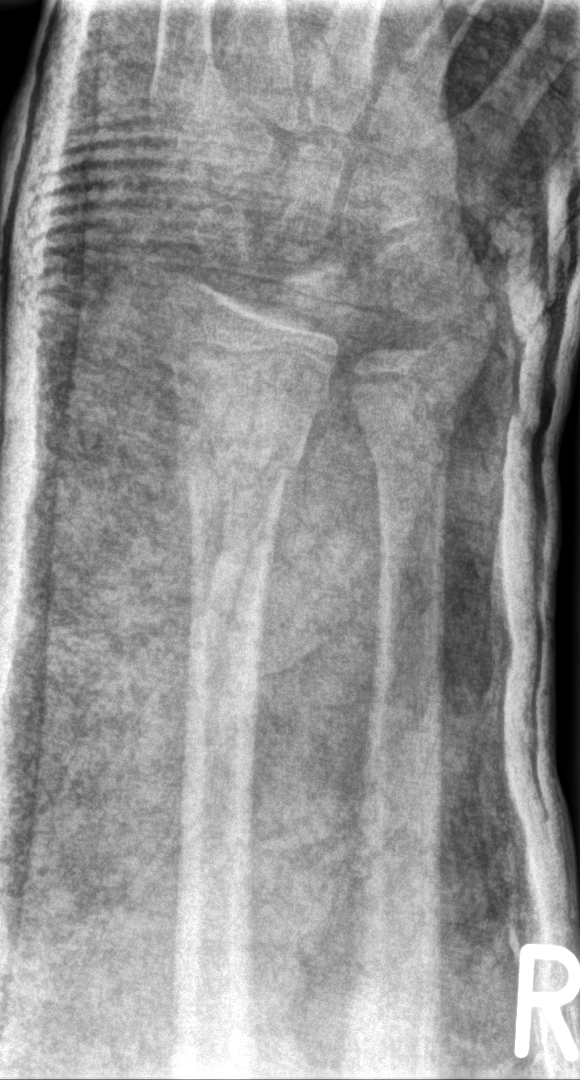 Rt plain radiograph of the wrist | PA/AP | 9.5y F | imaged through cast
  # boxes as x1,y1,x2,y2 (top-left / bottom-right, pixel units)
  fracture: 169,393,314,495 | 356,400,463,464
  ao: 23r-M/3.1; 23u-M/2.1